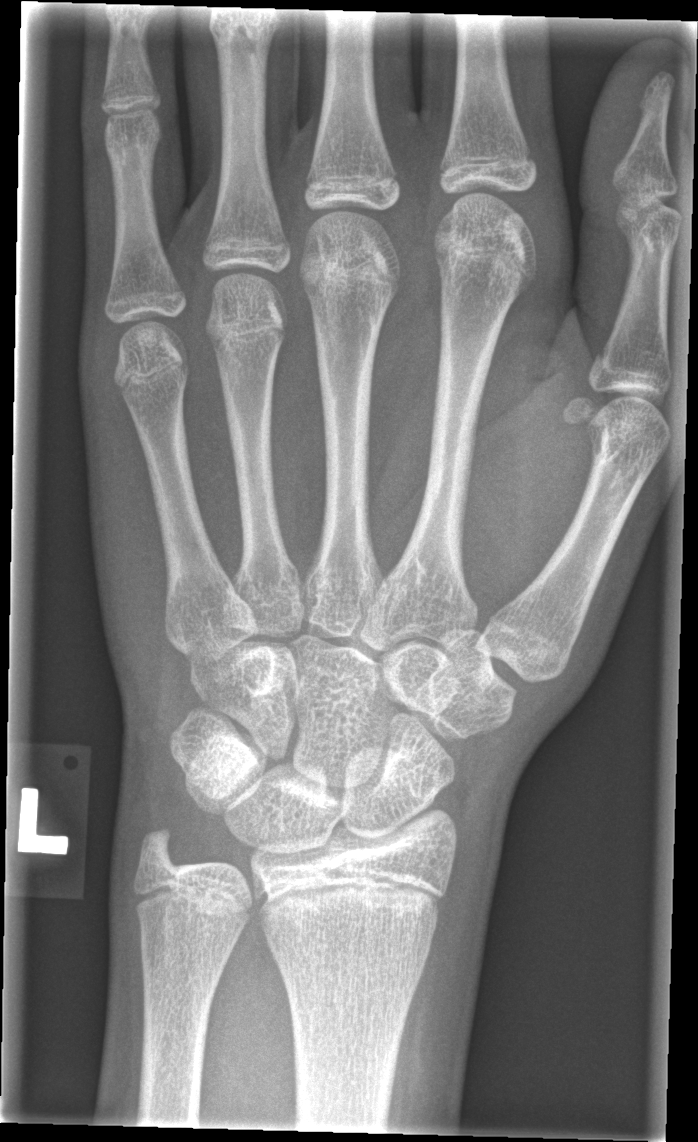
Left wrist X-ray | AP view | 13.6y F | image 100.5 mm wide | 698 by 1142 pixels
fracture = none labeled